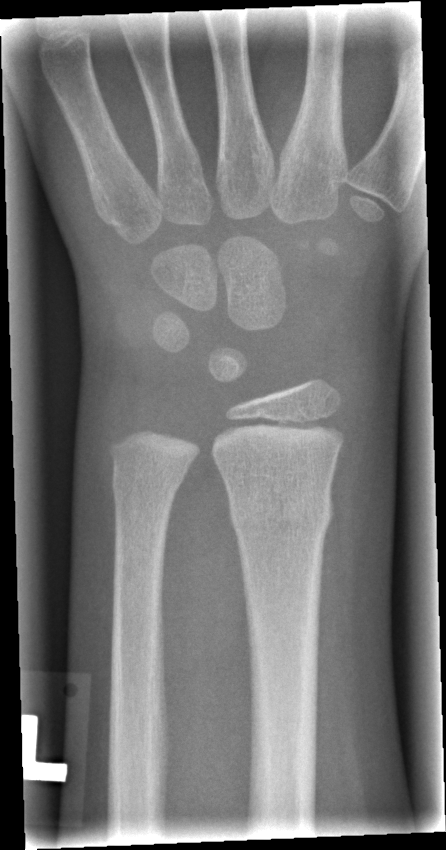

L plain radiograph of the wrist; PA projection; girl, 5.6 yo; index exam:
Fx = 2 @ <223,477>-<336,548>; <109,461>-<189,511>